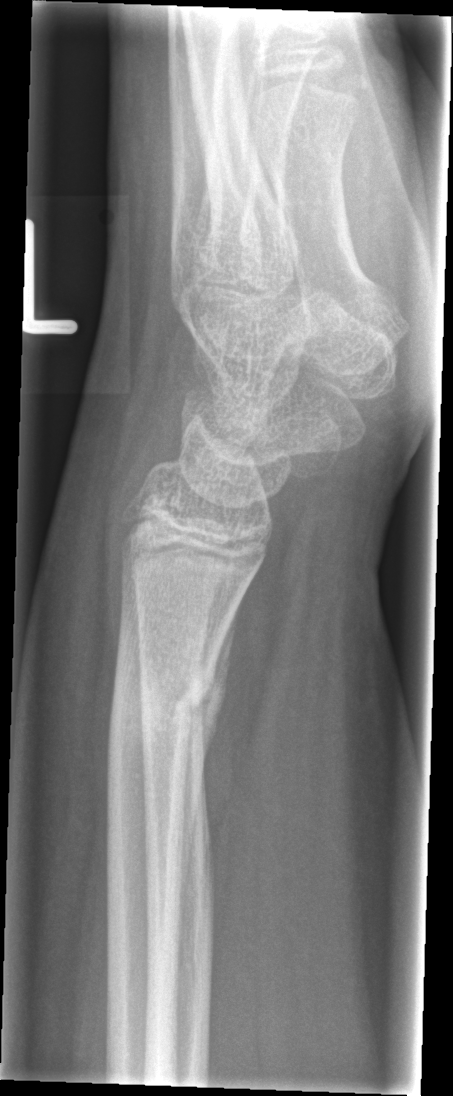

Lt wrist plain film | lateral view | 11.5y F.
(bounding boxes in image-pixel xyxy)
AO classification: 23r-M/3.1; 23u-M/2.1
Bone fracture: 1 @ (left=105, top=636, right=227, bottom=745)
Osteopenia: present
Periosteal thickening: (left=179, top=582, right=248, bottom=919)